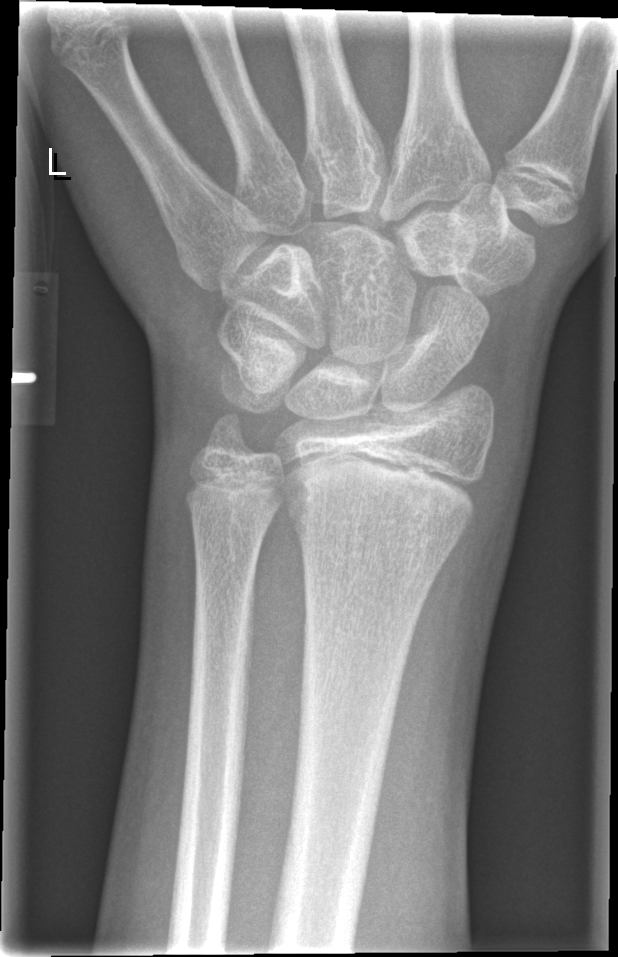
Lt plain radiograph of the wrist; PA/AP view; 12.8y F; acquired on Siemens; image 89.0 mm wide:
Fx = none labeled